PA/AP view | Rt wrist plain film | 7.3-year-old boy | in cast | Siemens —

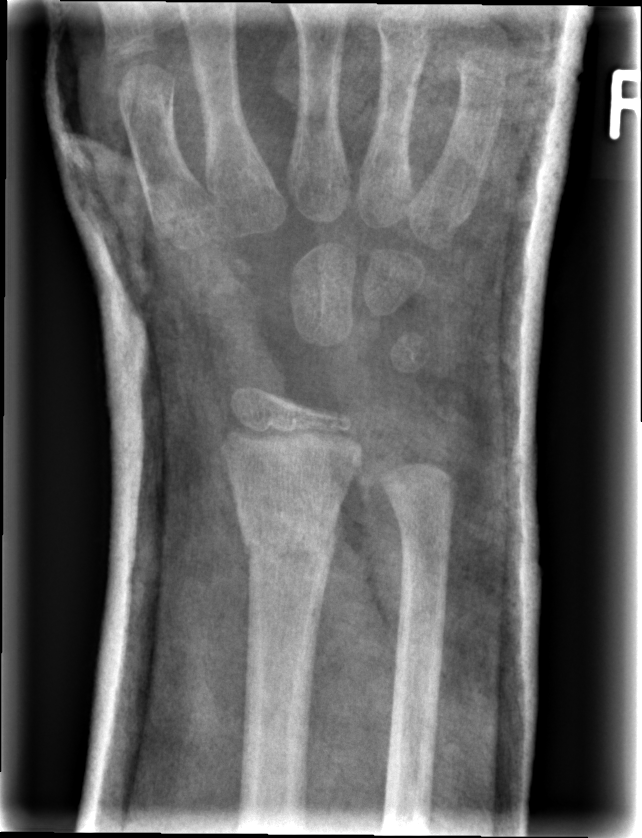 (boxes as x1,y1,x2,y2 (top-left / bottom-right, pixel units))
AO/OTA = 23r-M/3.1
Fx = [235, 499, 337, 575]